Left wrist plain radiograph of the wrist, lat, pediatric patient (boy, age 12.2), detector: Siemens
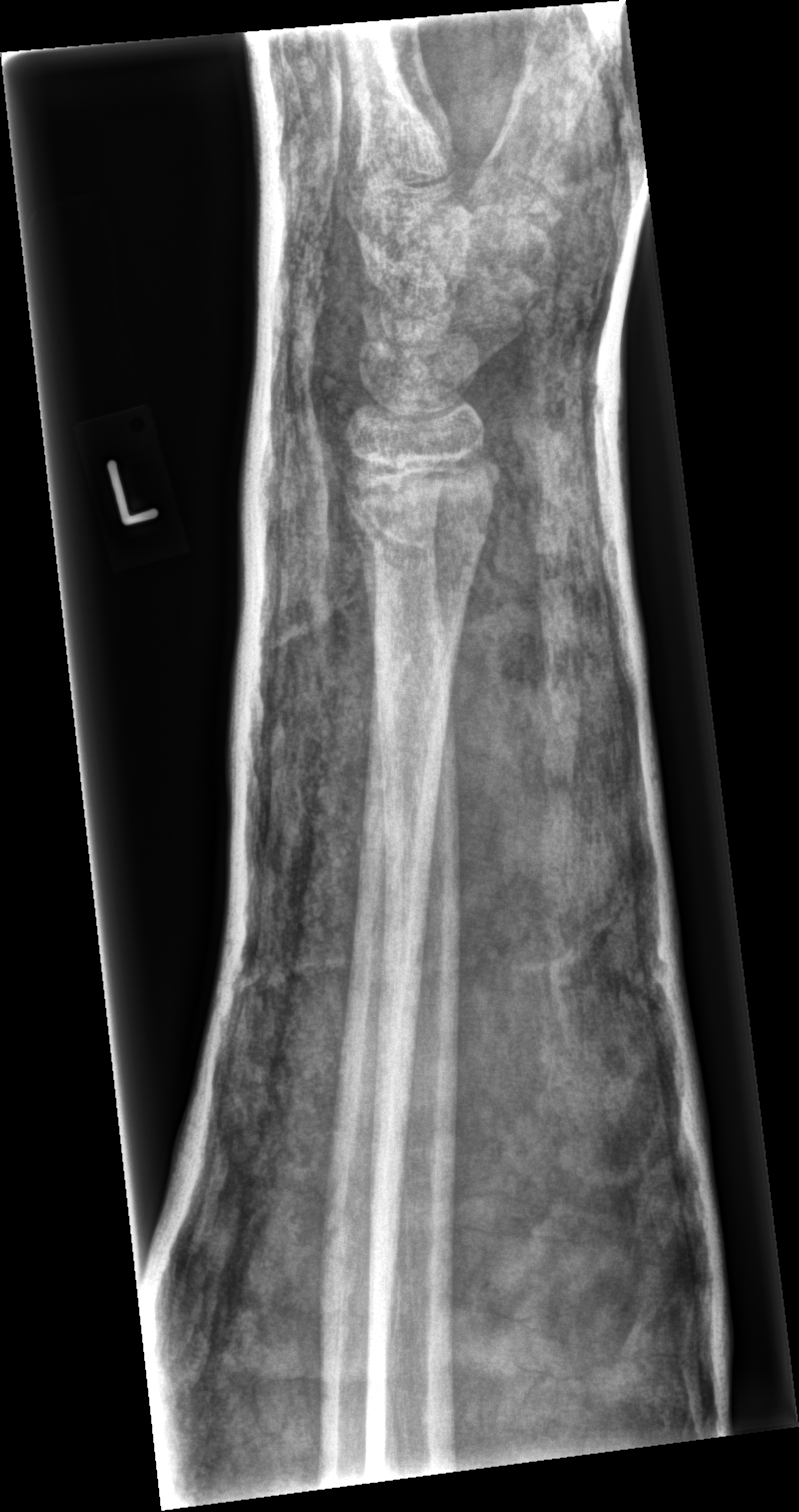

(coordinates are [x1, y1, x2, y2] in image pixels)
Q: Locate any periosteal reaction.
A: Periosteal new bone: (349, 497, 380, 697)
Q: Any fracture seen?
A: Fx — (347, 443, 501, 555)